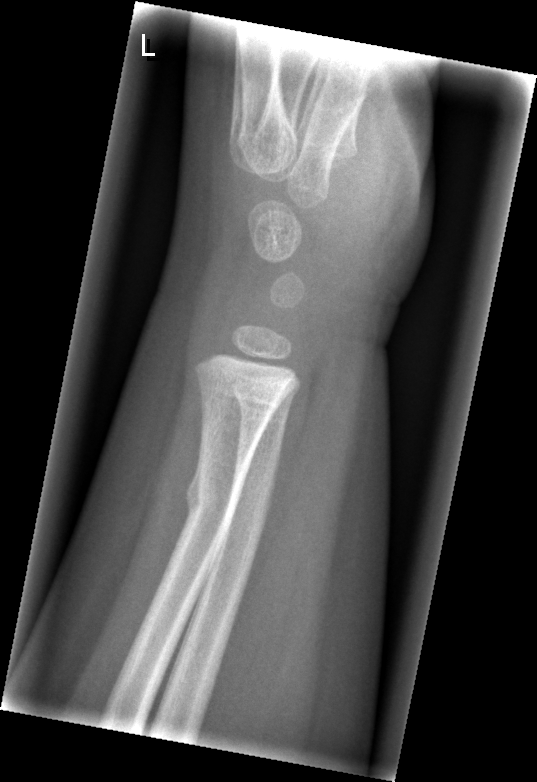 L pediatric wrist radiograph, lat view.
FINDINGS: (pixel coordinates, top-left origin, xyxy) Bone fractures — (182, 461, 247, 528), (231, 390, 293, 437). AO code 23-M/2.1.